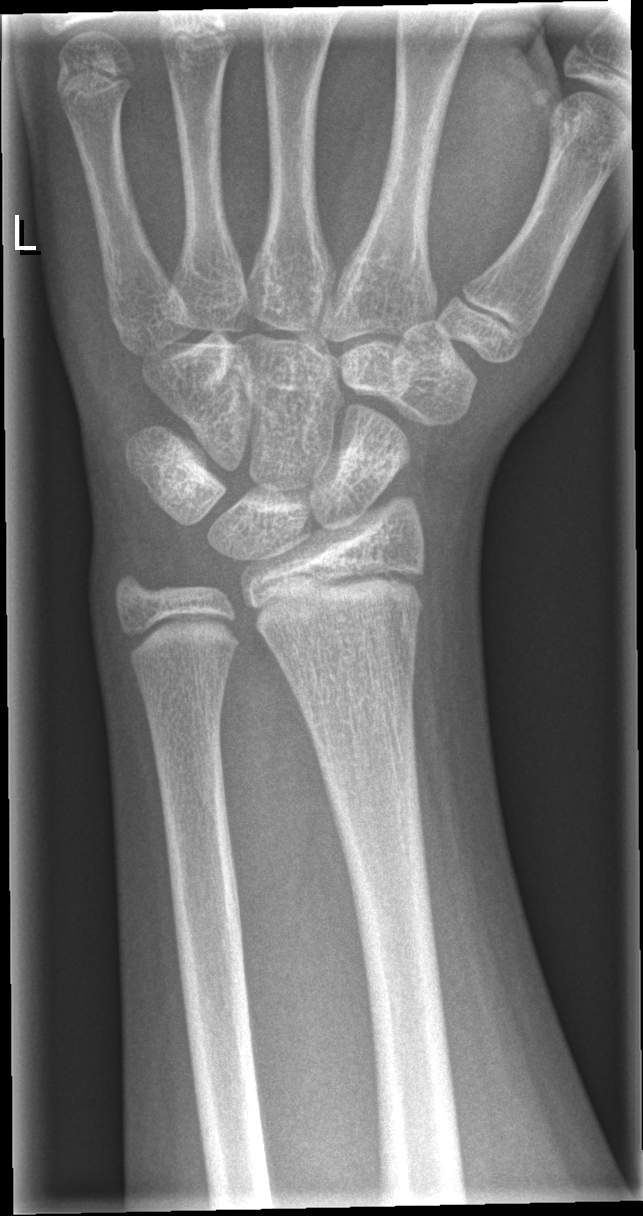
Left wrist plain radiograph of the wrist, PA, female, 11.3 yo, index exam
fracture = none labeled